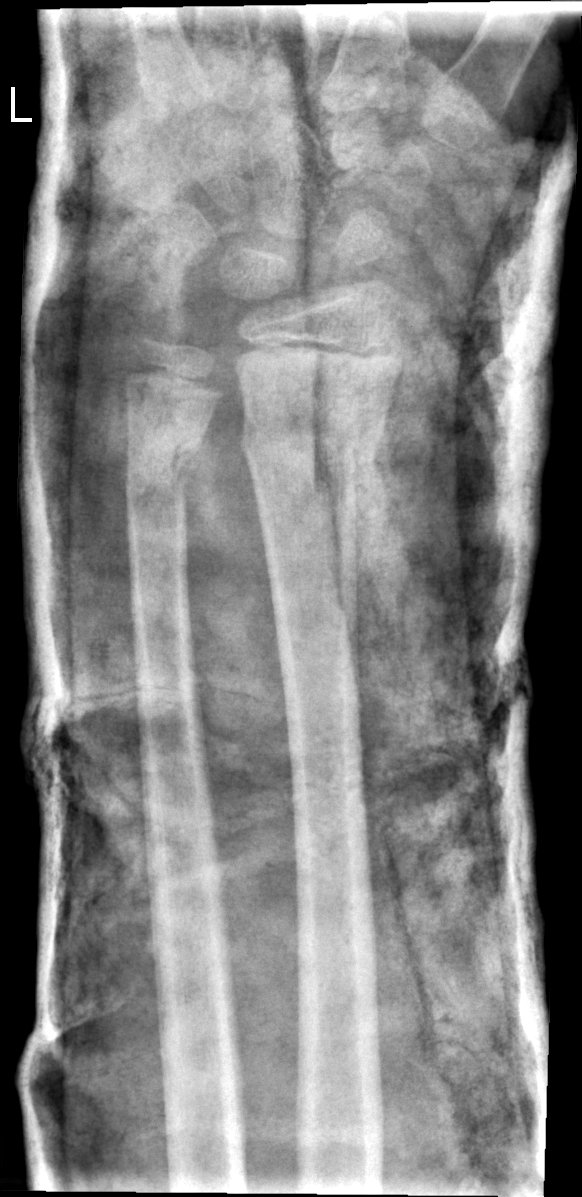 Frontal · L plain radiograph of the wrist · boy, 8.7 yo · 83.8 mm image width.
• Bone fracture identified at [241, 396, 393, 497], [120, 413, 212, 512].
• AO code 23-M/3.1.